Frontal projection, R pediatric wrist radiograph, 537 by 1320 pixels —
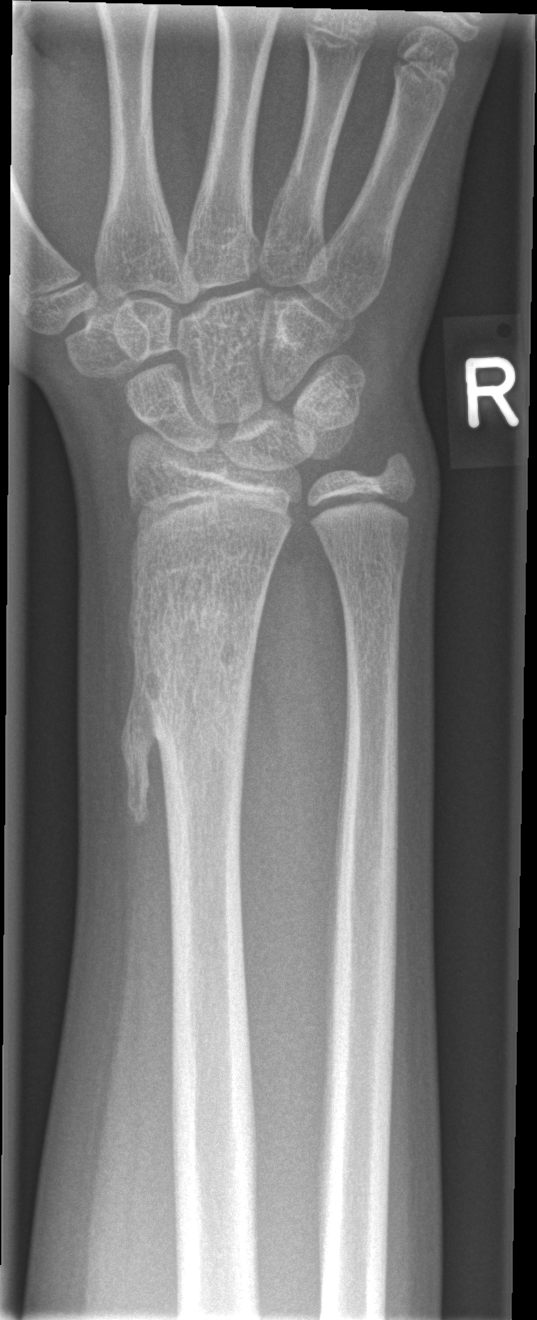

{
  "boneanomaly": "1 @ (left=117, top=551, right=276, bottom=833)",
  "fracture": "none labeled"
}